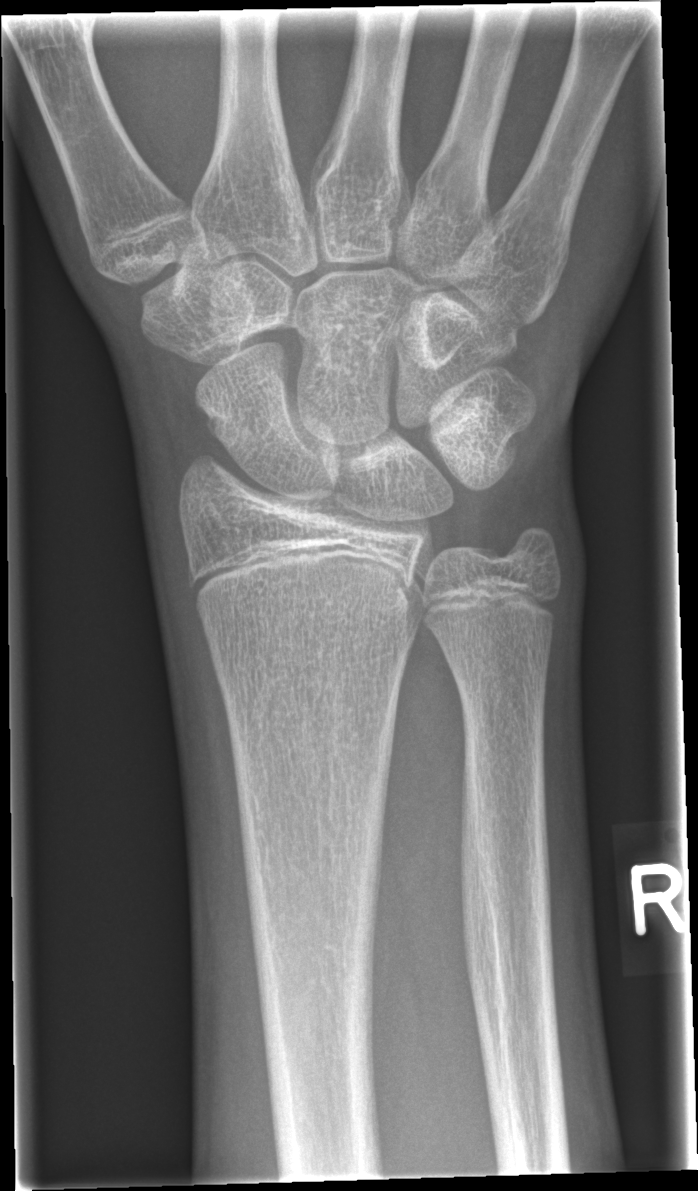 R wrist XR; PA/AP
Fracture: none labeled.